Left wrist XR · lateral view · detector: Siemens · 439 x 940 px.

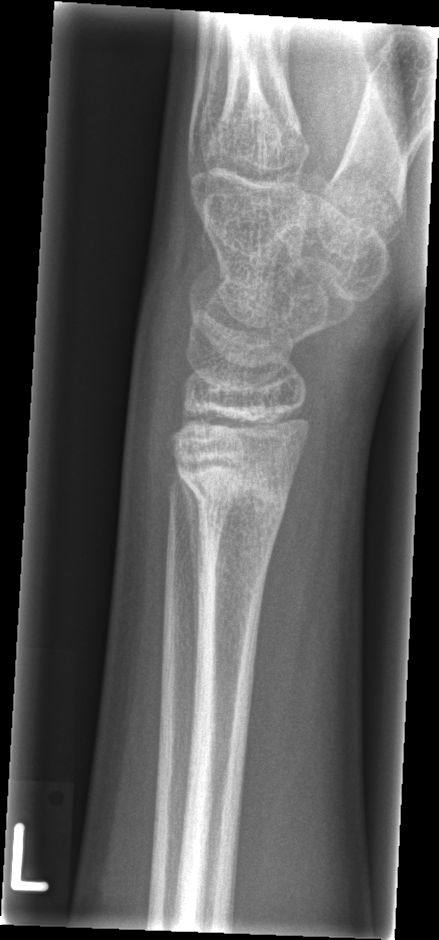

{
  "osteopenia": "present",
  "ao": "23r-M/2.1",
  "periostealreaction": "[x1=178, y1=470, x2=205, y2=676]",
  "fracture": "[x1=172, y1=460, x2=295, y2=537]"
}